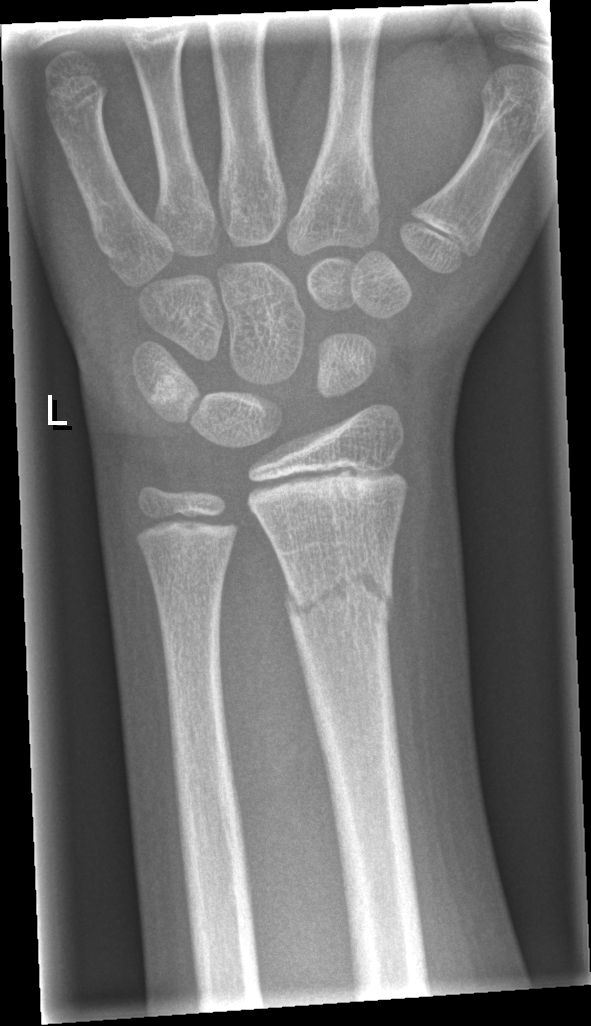
Lt plain radiograph of the wrist, PA view, 9.3y M, detector: Siemens, image 85.1 mm wide, 591 by 1026 pixels.
Bone fracture identified at [x1=279, y1=557, x2=396, y2=641]. AO/OTA classification: 23r-M/3.1.